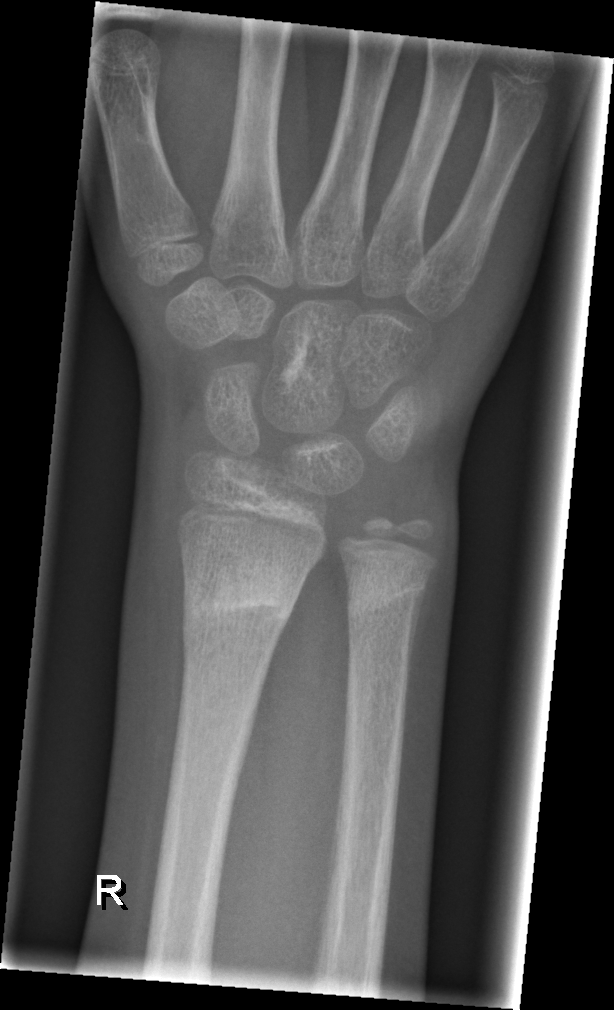

PA/AP view, Rt wrist X-ray, 614 x 1010 px
Q: AO code?
A: Fracture classified AO/OTA 23-M/3.1
Q: Any fracture seen?
A: Fx: [177, 558, 306, 645], [345, 570, 433, 618]